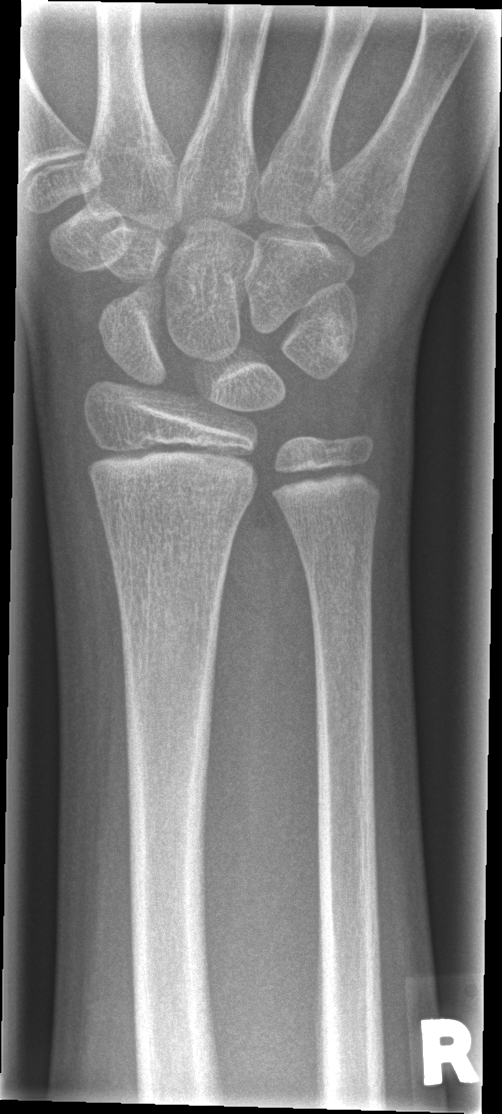 Rt wrist XR | PA/AP view | age 13.1 y, boy | image size 502x1114.
FINDINGS: (coordinates are [x1, y1, x2, y2] in image pixels) One Fx at 93,469,256,524. Fracture classified AO/OTA 23r-M/2.1.